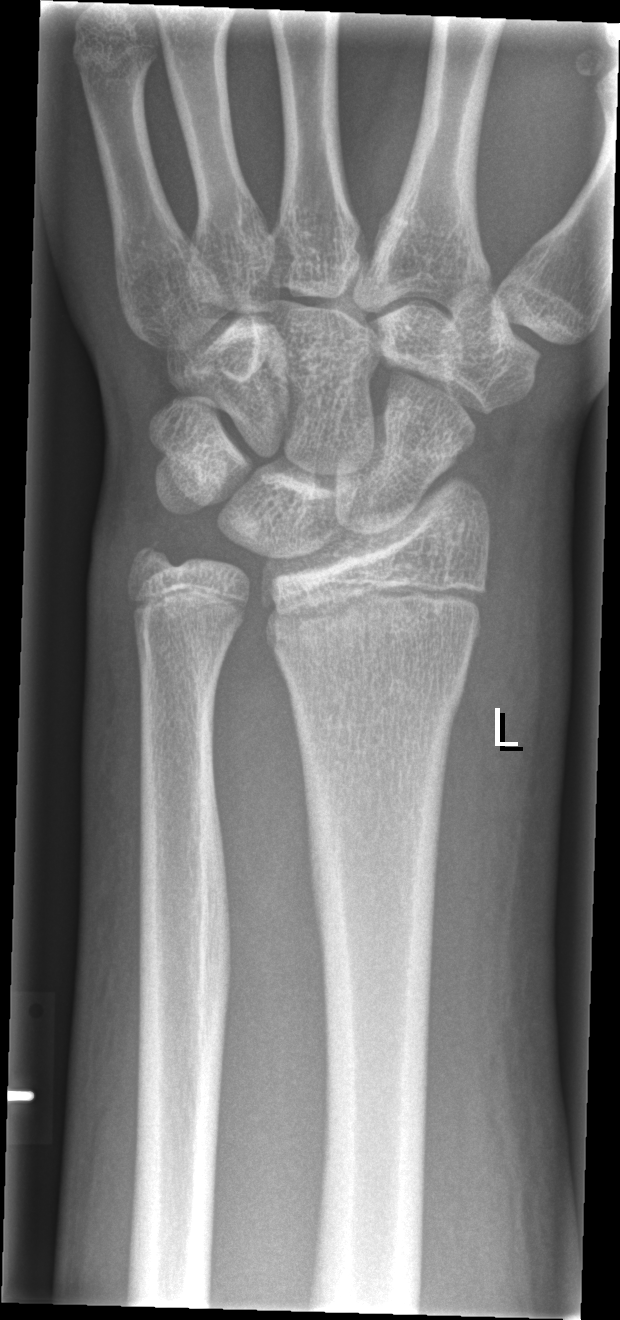 PA/AP projection | left wrist radiograph | pediatric patient (male, age 16.2) | initial study | detector: Siemens
(boxes as x1,y1,x2,y2 (top-left / bottom-right, pixel units))
Fx: 2 @ bbox(263, 577, 490, 649); bbox(122, 531, 184, 596)